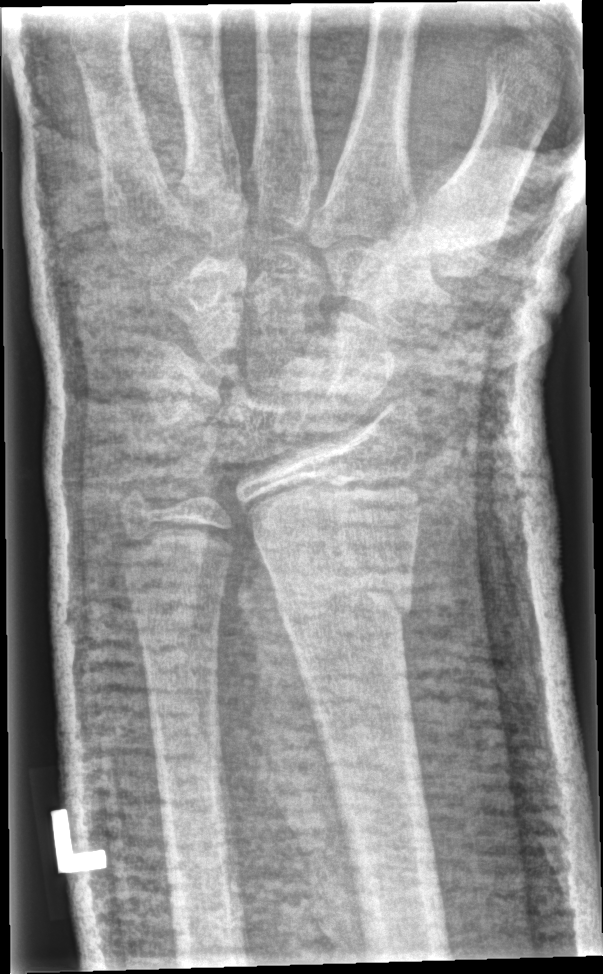

Left wrist pediatric wrist radiograph · AP projection · 11.4-year-old female · follow-up study · cast in situ
Findings: AO code 23r-M/3.1; 23u-E/7. One Fx at (left=271, top=570, right=416, bottom=632).